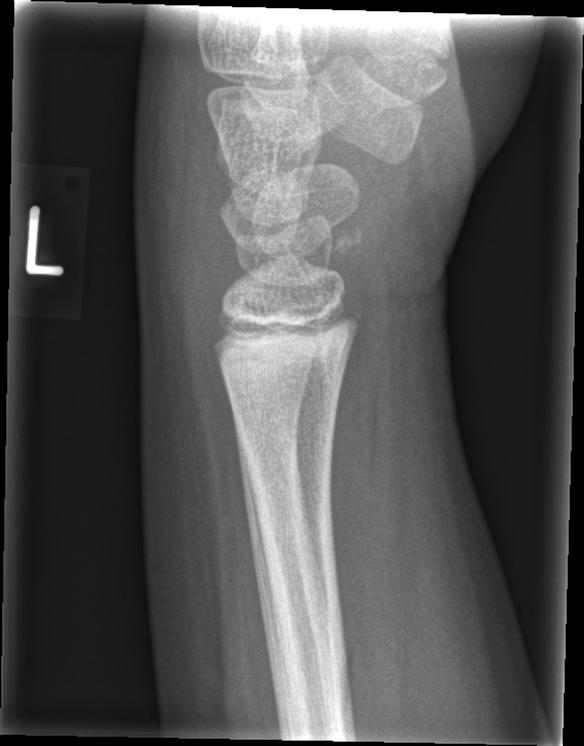 Left wrist XR; lat; 11.3y M; 584 x 746 px
Pixel coordinates, top-left origin, xyxy.
Fx: none.
Soft-tissue finding — (128, 66, 246, 355).